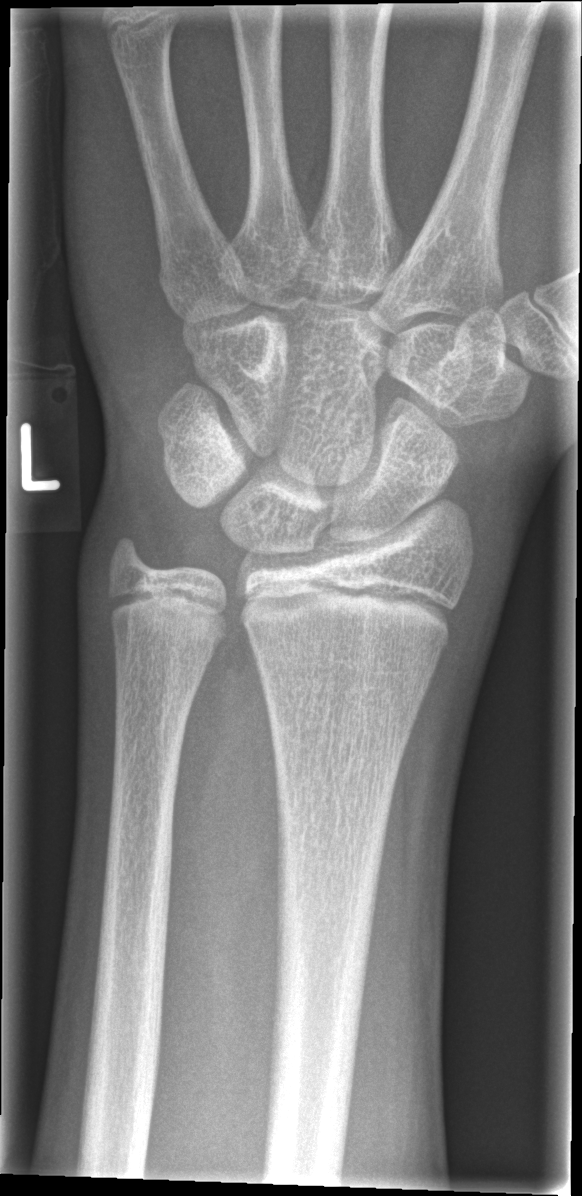 Posteroanterior | Lt plain radiograph of the wrist —
Fx = present but not clearly seen in this view